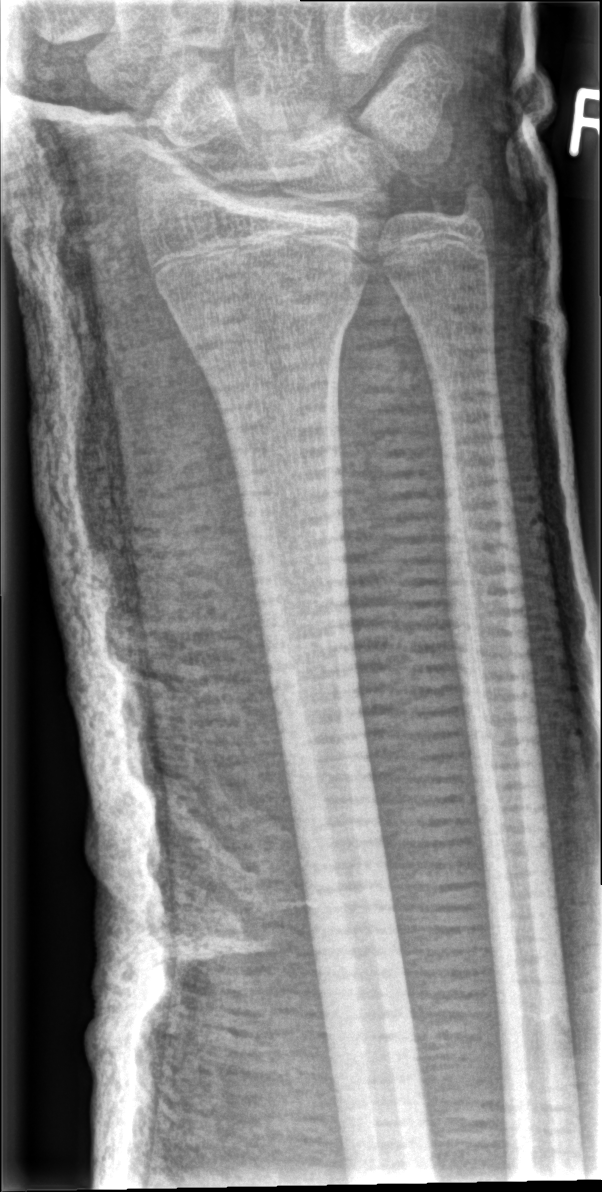
PA view · right wrist pediatric wrist radiograph · subsequent exam · cast present —
• Pixel coordinates, top-left origin, xyxy.
• One bone fracture at (183, 268, 358, 369).